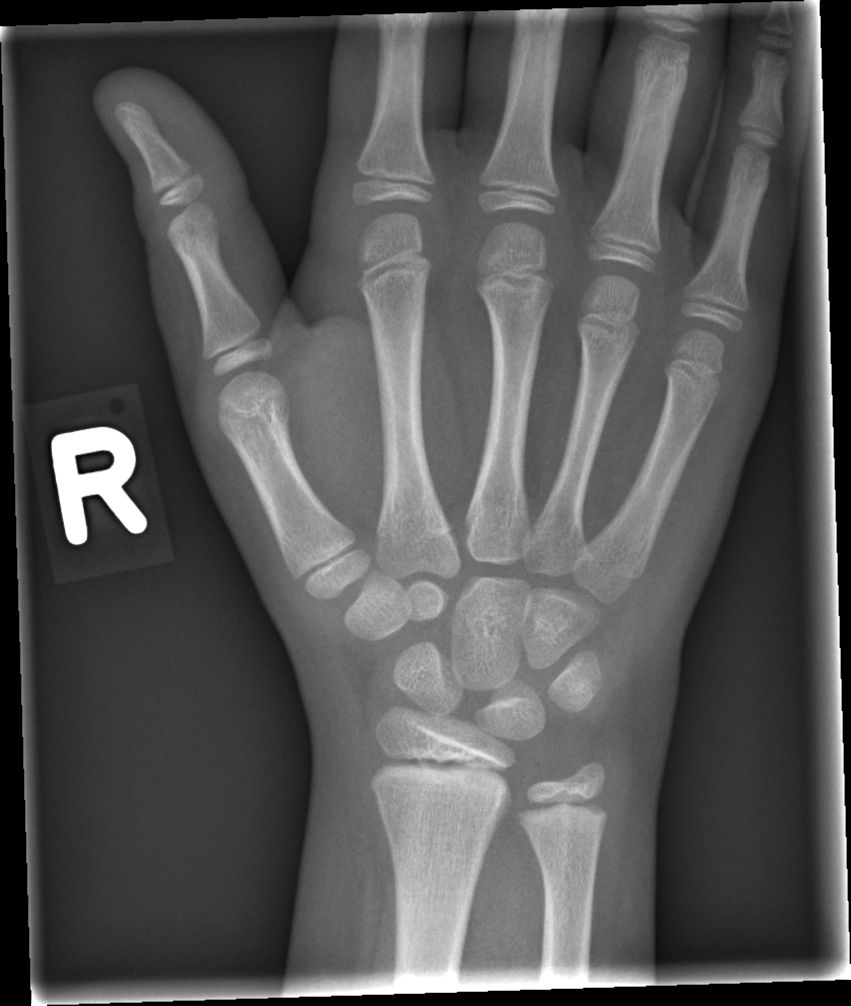 R wrist X-ray; AP; index exam; 851 by 1006 pixels.
FINDINGS — Fracture: none labeled.